Lateral | left wrist XR | pediatric patient (male, age 17) | imaged through cast

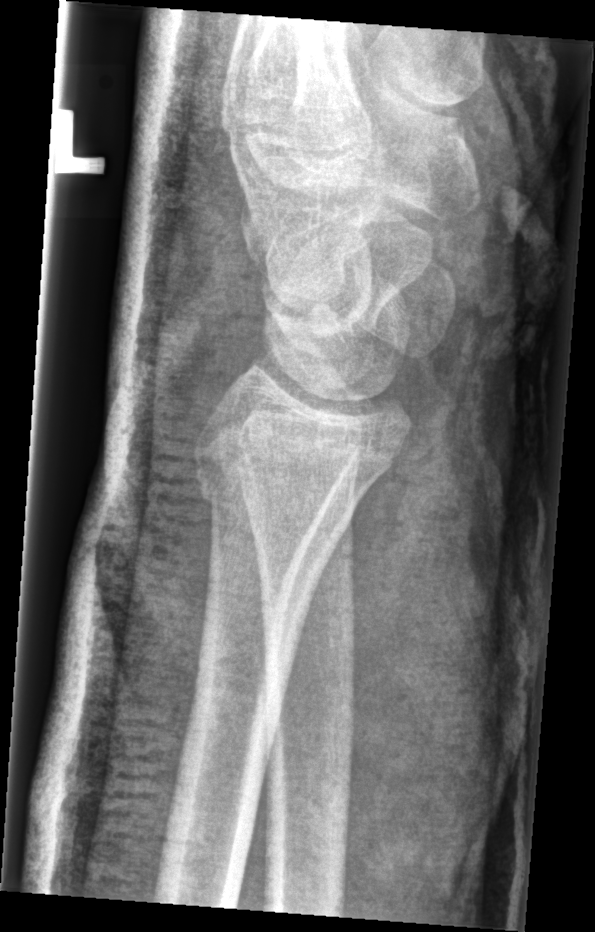

Fracture — <191,430>-<363,550>.
AO code 23r-M/3.1; 23u-E/7.